PA/AP; Lt wrist XR; image width 104.3 mm —

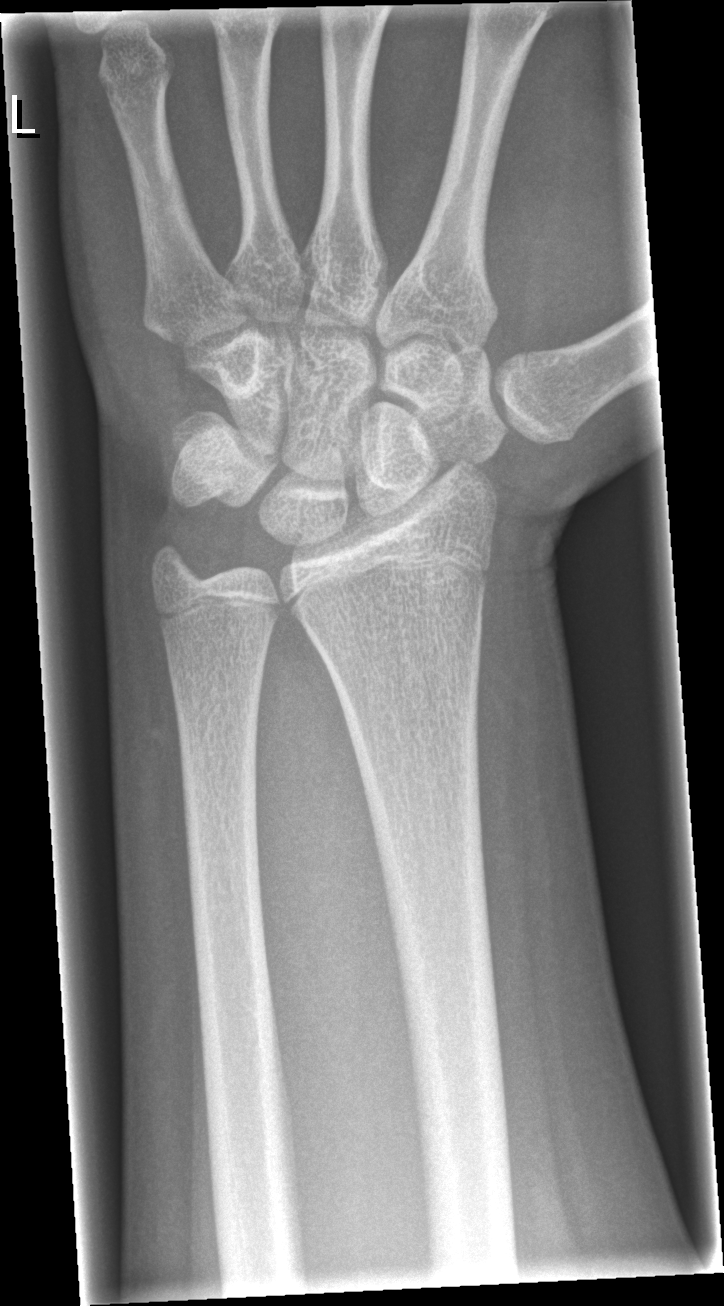 Fx: none labeled